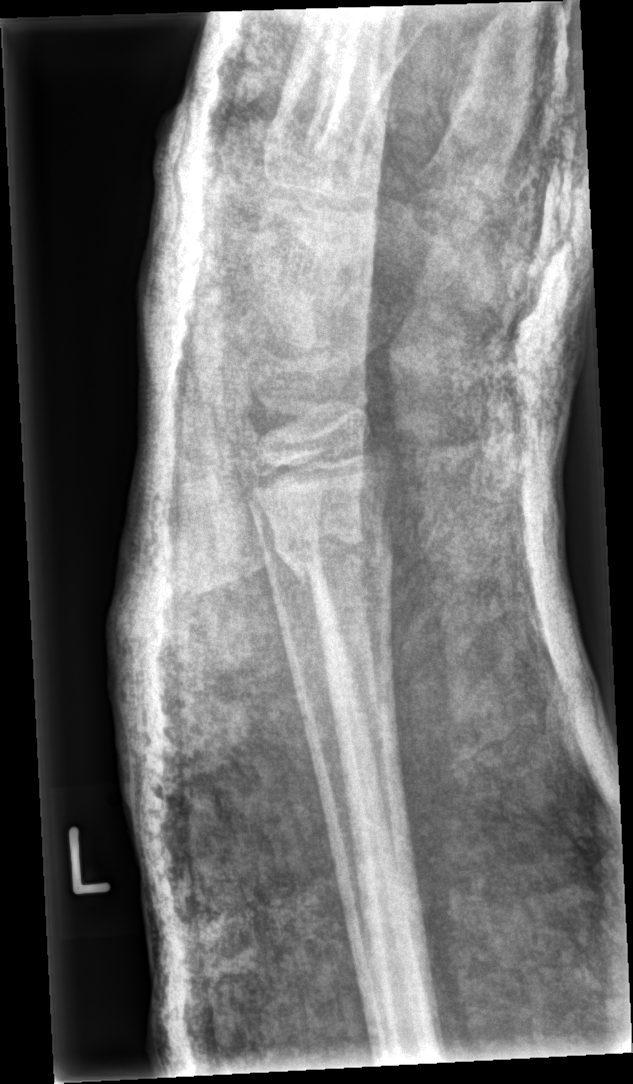
Lateral view; L pediatric wrist radiograph —
(boxes as x1,y1,x2,y2 (top-left / bottom-right, pixel units))
Q: Fracture present?
A: Fx — (left=267, top=515, right=398, bottom=588)